Lat, L plain radiograph of the wrist, girl, 3.8 yo, cast present, detector: Siemens

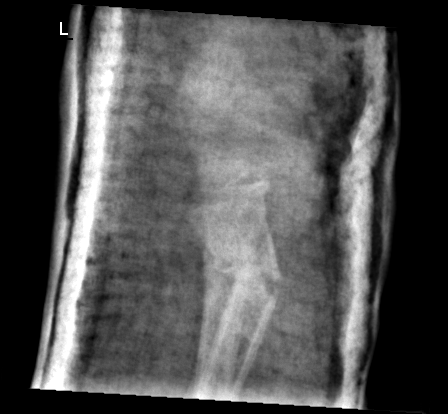 Bone fracture — 201 243 288 321.